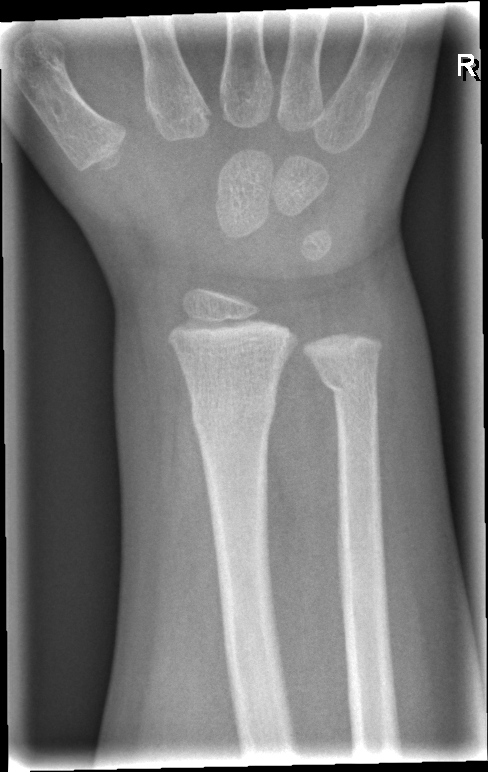

Right pediatric wrist radiograph · posteroanterior view · acquired on Siemens
Fx identified at 190 392 277 442
  317 364 381 402.